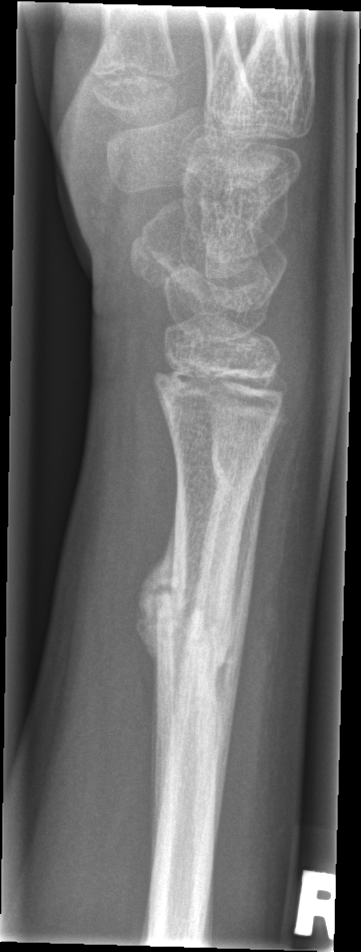

Right wrist X-ray; lat; follow-up study
* Fx identified at [152, 556, 246, 680] [210, 442, 270, 497].
* Periosteal new bone: [139, 529, 176, 661].
* AO code 23r-M/3.1; 23u-M/2.1.